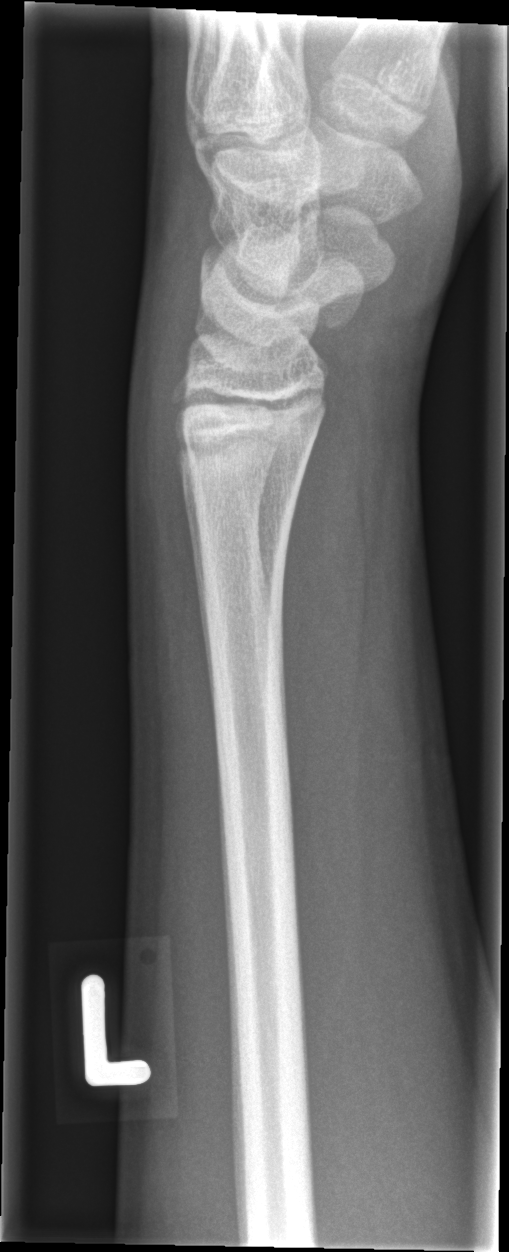
L wrist radiograph · lat projection:
Findings: No fracture bounding box.